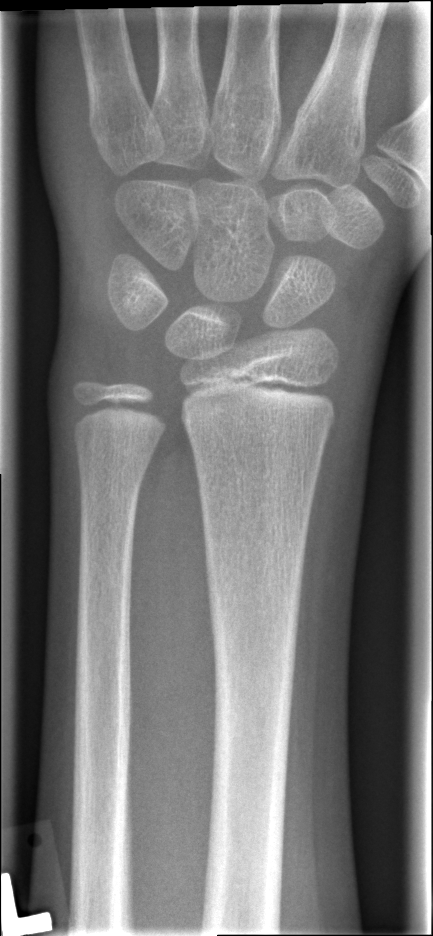
Left wrist plain film, PA/AP projection, pediatric patient (female, age 8.5)
{"fracture": "none labeled"}